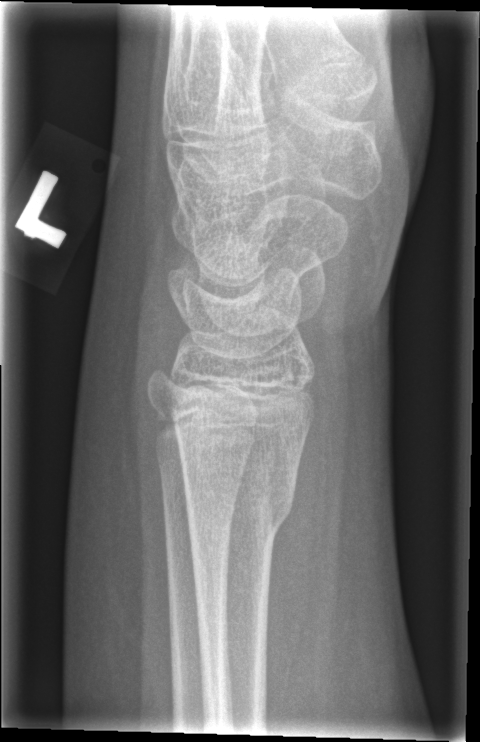

Lat view; left wrist X-ray; 480 by 742 pixels:
(bounding boxes in image-pixel xyxy)
fracture: (176, 468, 298, 537)